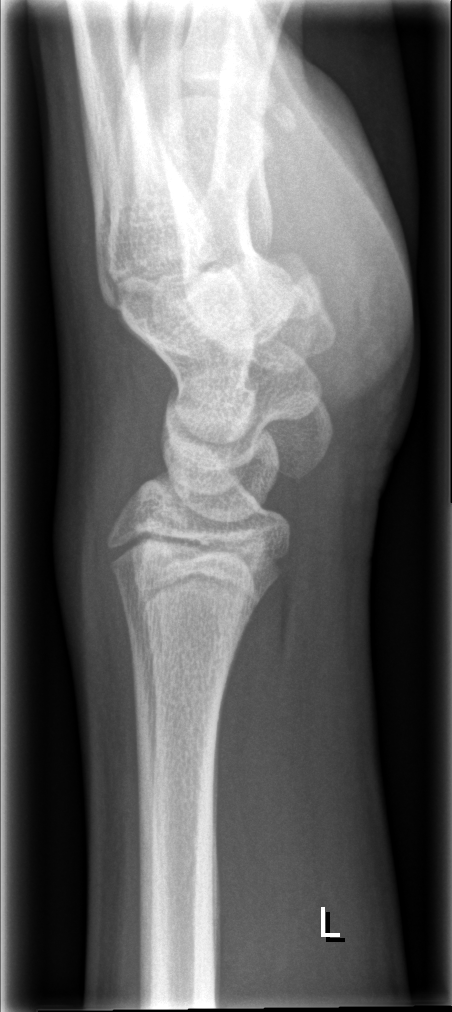

Lat view, left wrist plain film, acquired on Siemens
No fracture labeled.